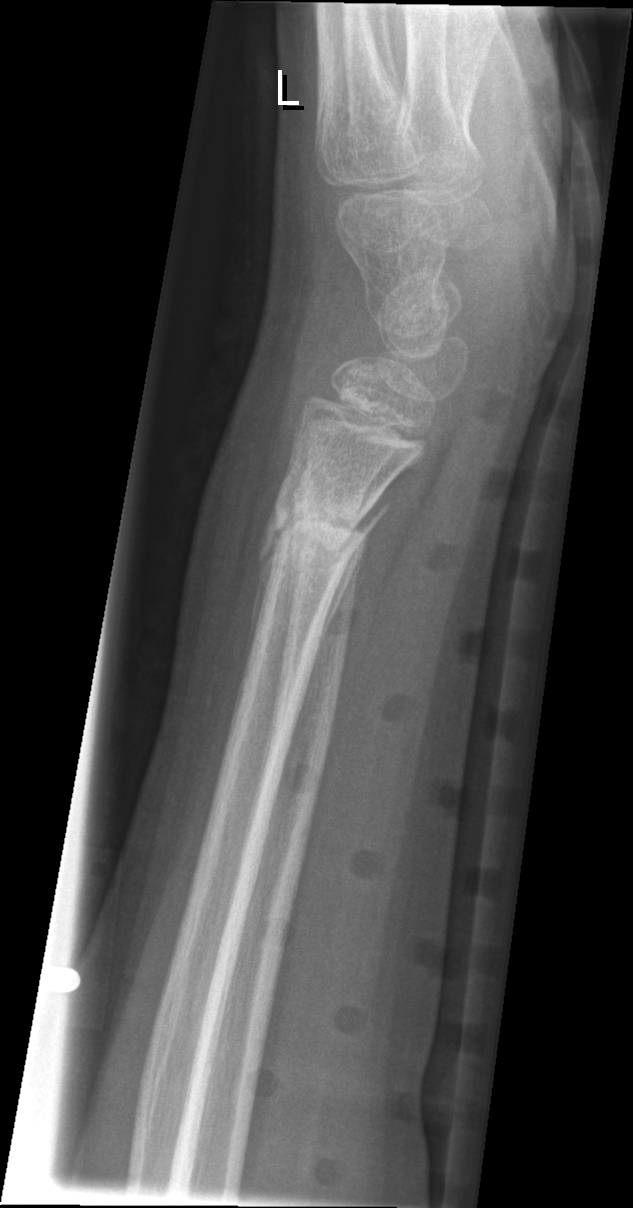 Lateral view, L wrist plain film, 10y M, acquired on Siemens —
Pixel coordinates, top-left origin, xyxy.
Decreased bone density (osteopenia).
Fracture — (255, 485, 392, 586).
AO code 23-M/3.1.